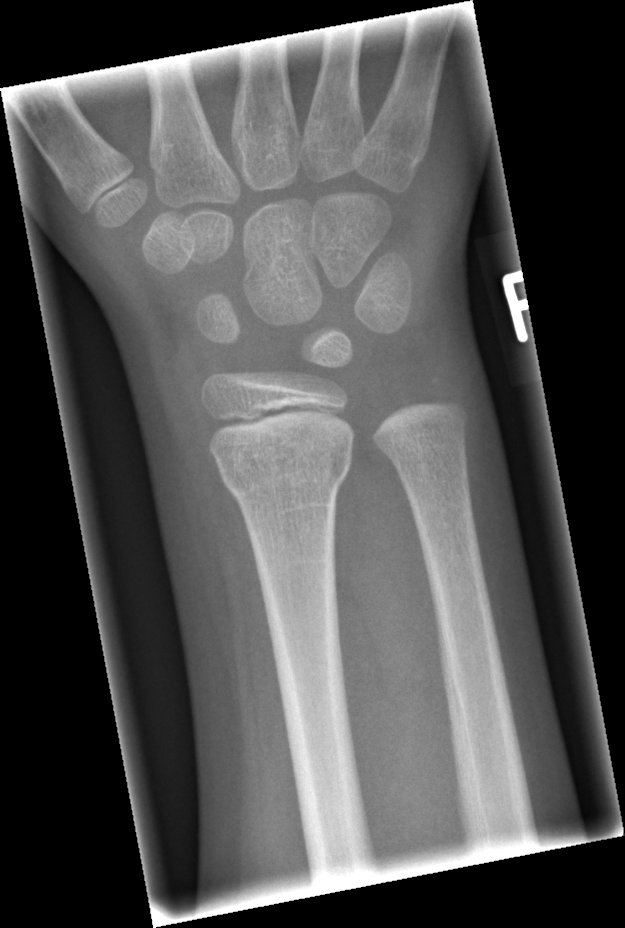

Rt wrist XR | AP view | index exam | 625 x 928 px.
  fracture: 210 438 357 518
  ao: 23-M/2.1